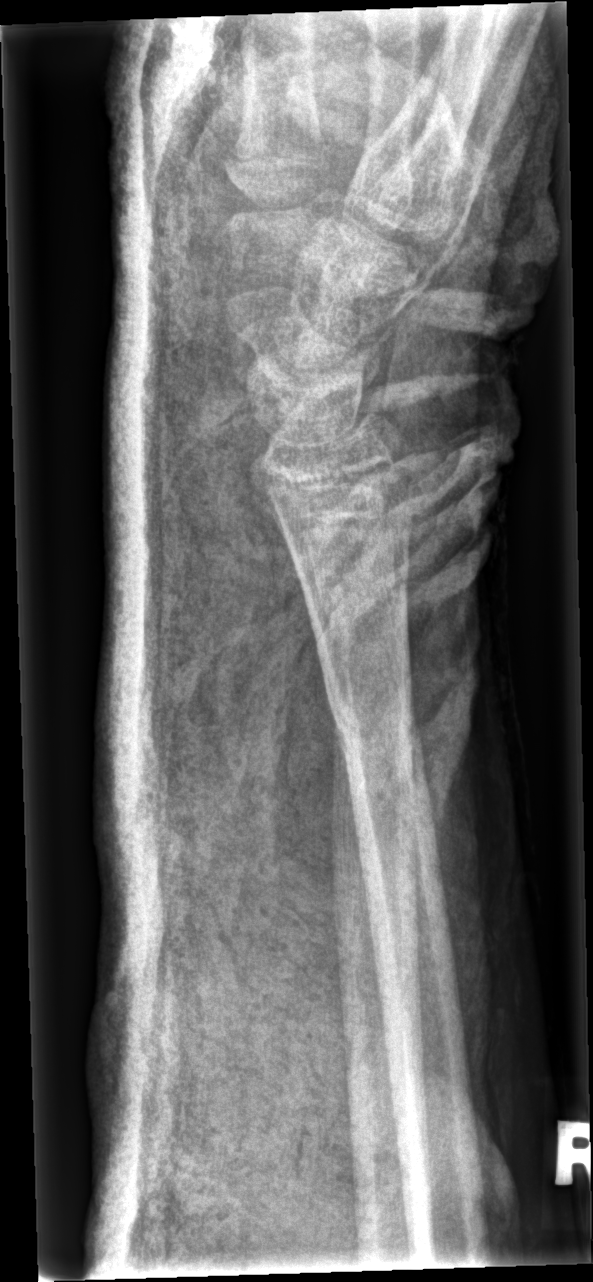
Right wrist X-ray · lat view · imaged through cast
Fx = 1 @ [324, 677, 429, 779]
AO/OTA = 23-M/3.1